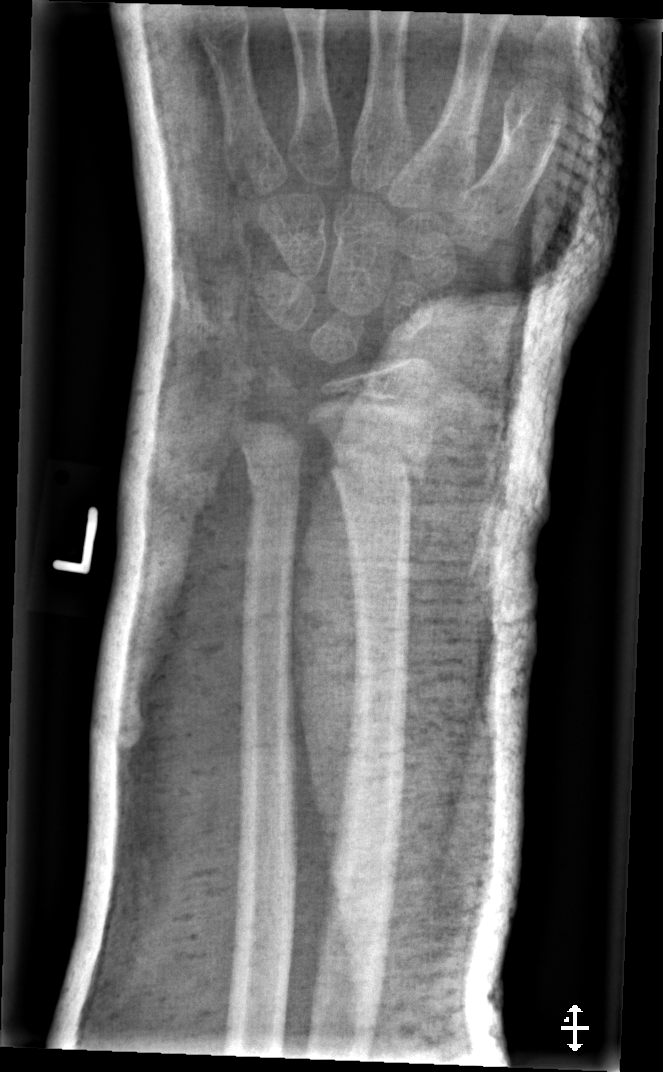 Left wrist pediatric wrist radiograph, AP, pediatric patient (female, age 5.2), subsequent exam, in cast, image width 95.5 mm
Fx: 2 @ (322, 431, 434, 502); (238, 441, 306, 510)
AO/OTA: 23-M/3.1